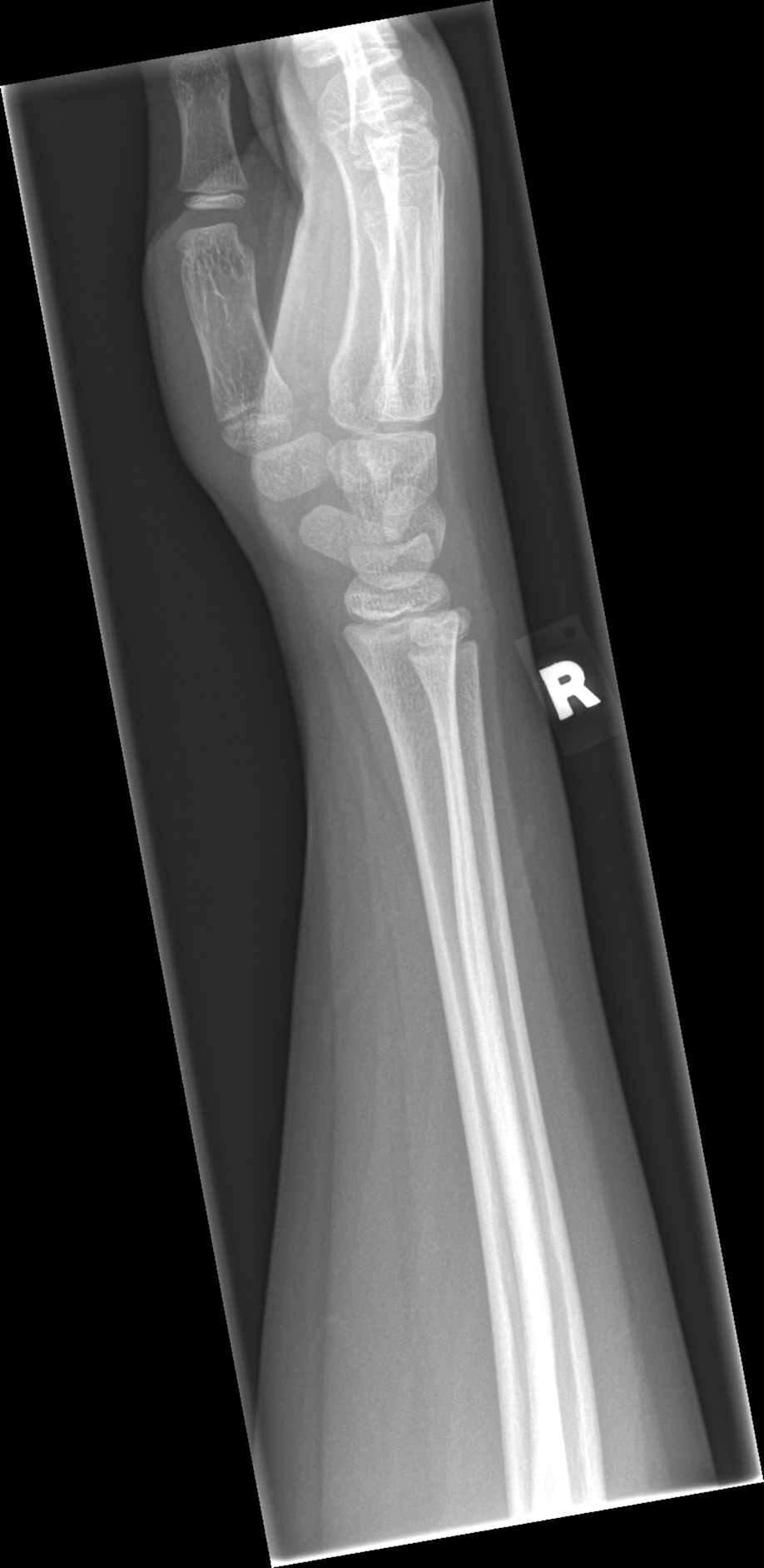 Rt wrist XR; lat projection; 132.2 mm image width; image size 764x1568 —
No fracture labeled.